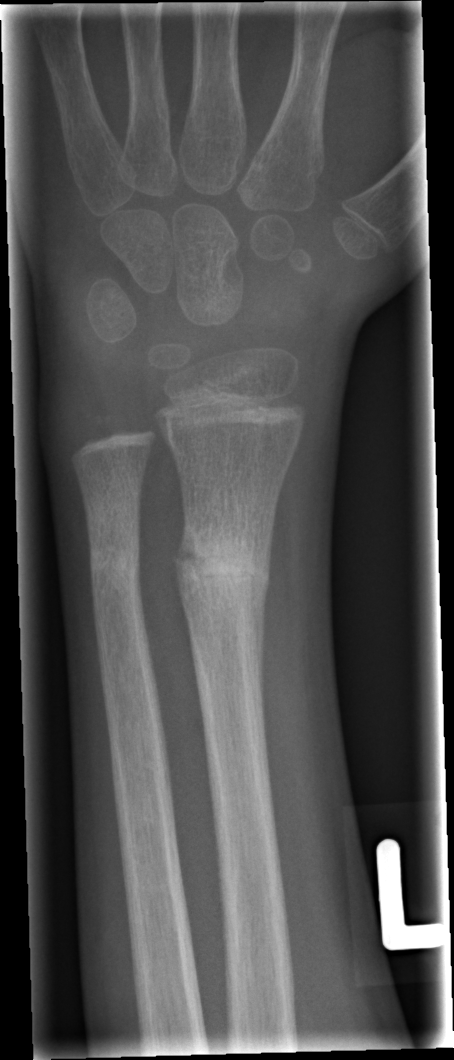

PA projection · L pediatric wrist radiograph · age 7.8 y, boy · follow-up study —
(boxes as x1,y1,x2,y2 (top-left / bottom-right, pixel units))
periosteal thickening = bbox(248, 574, 269, 708)
osteopenia = present
AO classification = 23-M/3.1
fracture = bbox(166, 524, 281, 594); bbox(82, 534, 150, 580)